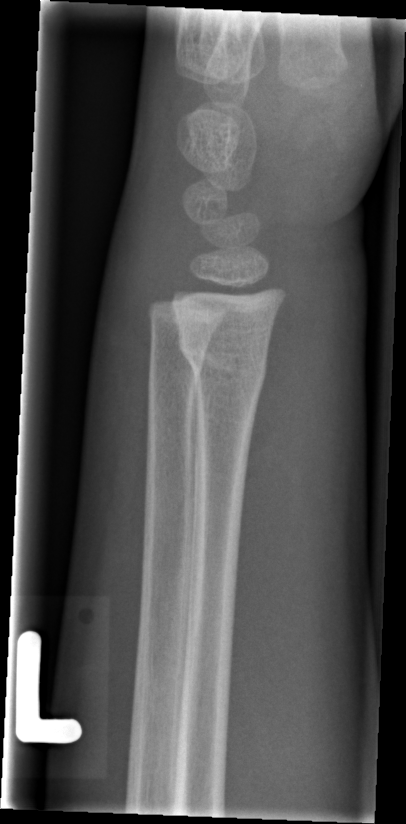

Left wrist plain film; lat view; pediatric patient (boy, age 5.1); index exam; image width 58.5 mm; image size 406x824:
Fracture classified AO/OTA 23-M/2.1. Bone fracture: [174, 324, 272, 391].